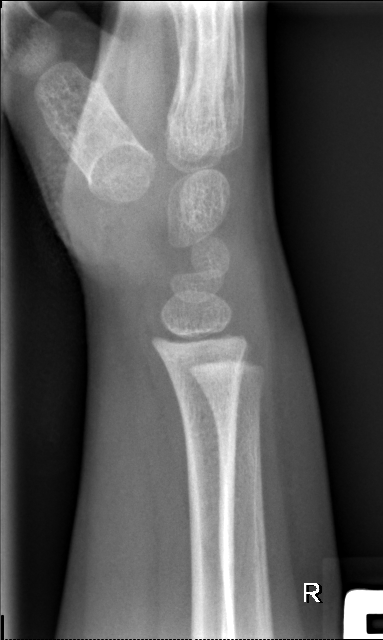

Rt wrist X-ray · lat view · pediatric patient (female, age 3.9) · detector: Siemens
* Fracture: none labeled.